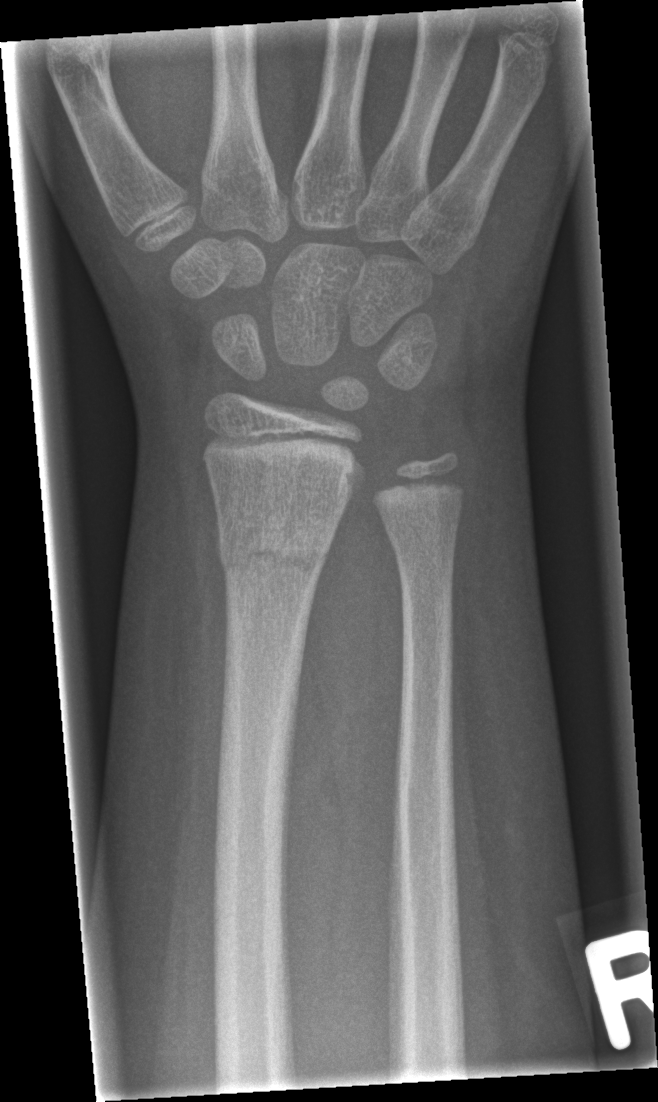
R pediatric wrist radiograph, frontal projection, 10.1y M —
FINDINGS: Fx — [x1=214, y1=510, x2=338, y2=590].